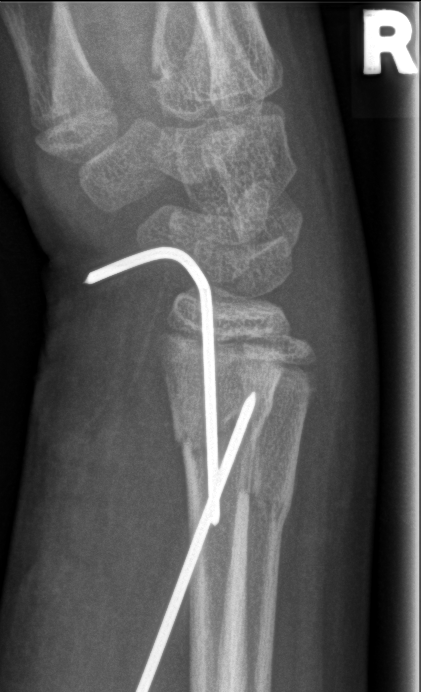

Lateral view · right pediatric wrist radiograph · 9.3y F · Siemens:
Fx identified at [x1=171, y1=387, x2=276, y2=454] [x1=230, y1=464, x2=296, y2=540]. One metallic hardware at [x1=84, y1=246, x2=251, y2=691].